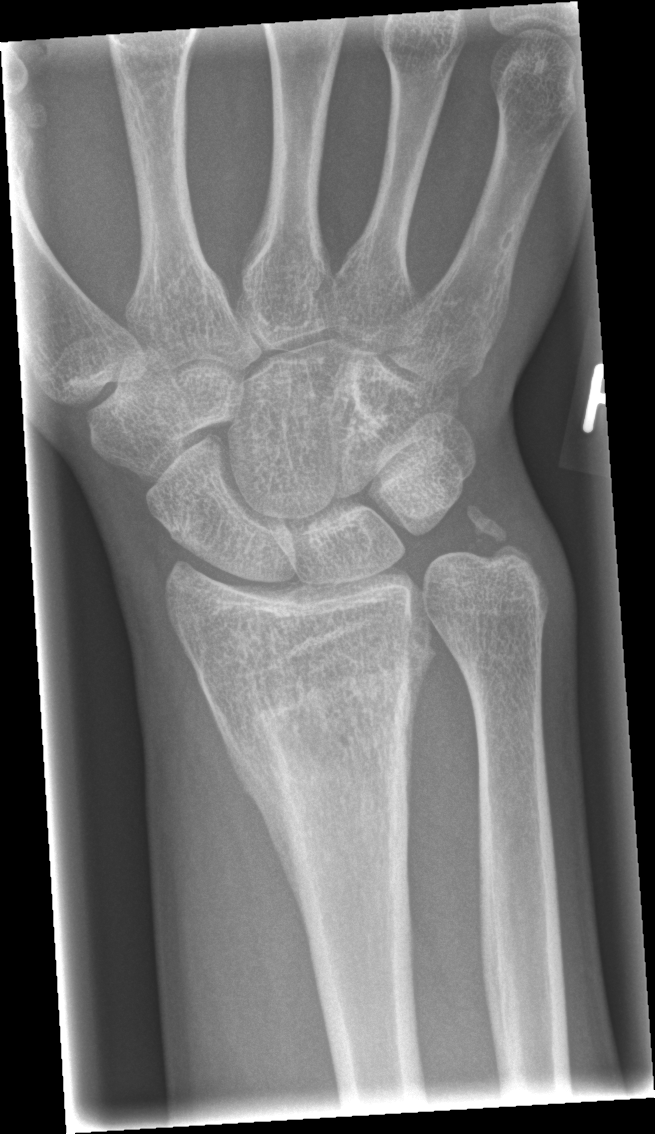 Right wrist radiograph; AP projection; 655 x 1134 px
* Pixel coordinates, top-left origin, xyxy.
* AO code 23r-M/3.1; 23u-E/7.
* Bone fractures — (left=228, top=644, right=439, bottom=899) (left=462, top=501, right=534, bottom=574).